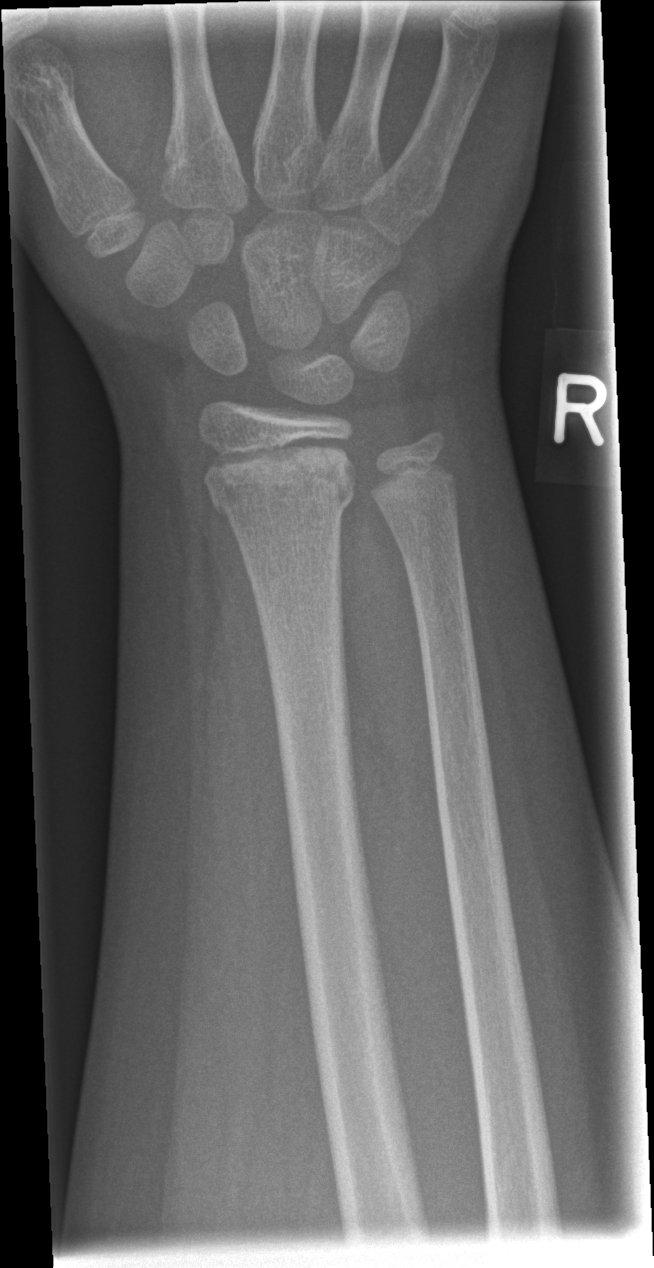
Rt wrist X-ray · PA projection · 9.8-year-old male · presentation radiograph.
(pixel coordinates, top-left origin, xyxy)
fracture = (200, 435, 358, 528)